PA projection; Rt plain radiograph of the wrist; initial study; 77.9 mm image width.

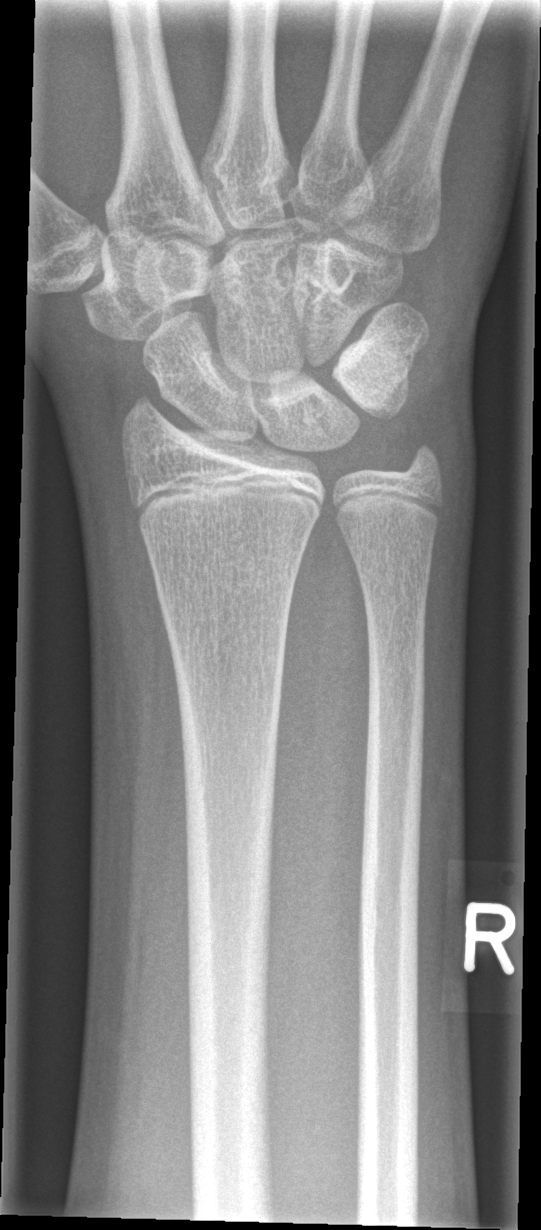

Fracture: none labeled.